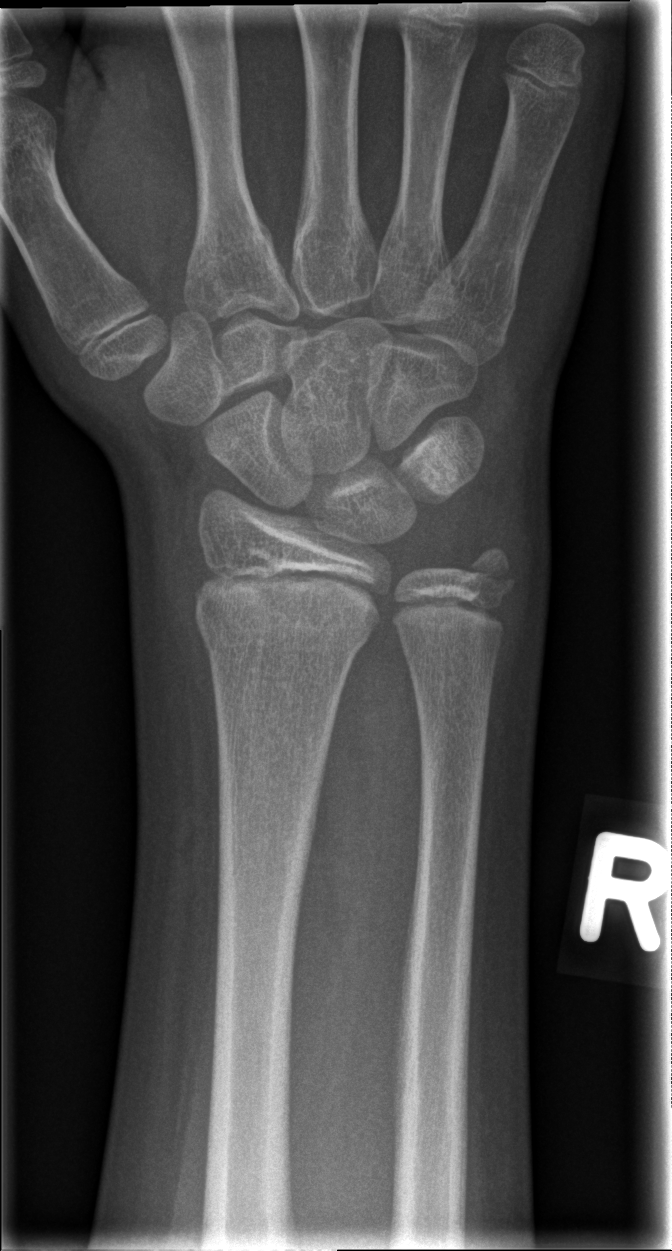 Right wrist plain film · frontal · male, 11.6 yo:
(pixel coordinates, top-left origin, xyxy)
Q: What is the AO/OTA classification?
A: Fracture classified AO/OTA 23r-M/2.1; 23u-E/7
Q: Locate any fractures.
A: Bone fracture identified at [x1=194, y1=602, x2=374, y2=662] [x1=462, y1=541, x2=520, y2=611]